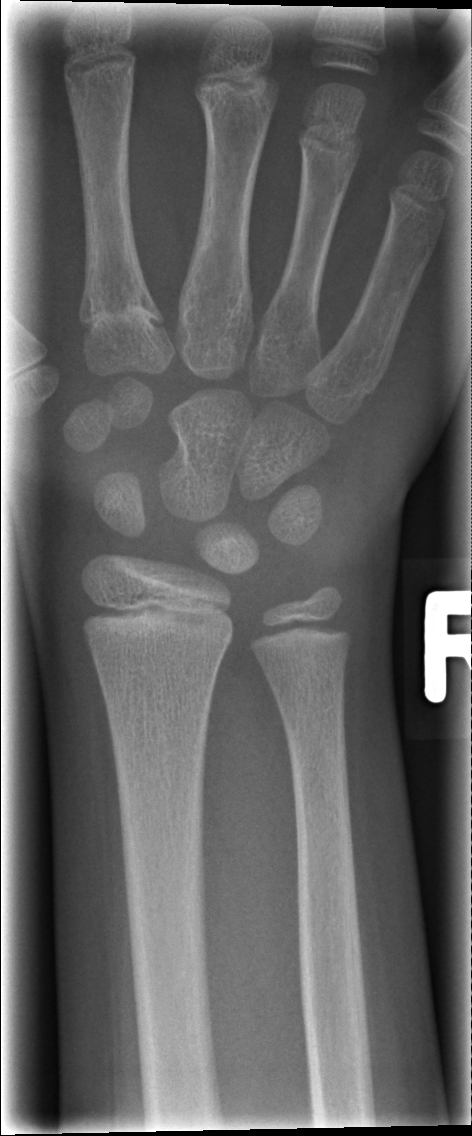

Posteroanterior | Rt wrist X-ray | male, 8.8 yo | acquired on Siemens | 472 x 1136 px —
Fx = none labeled